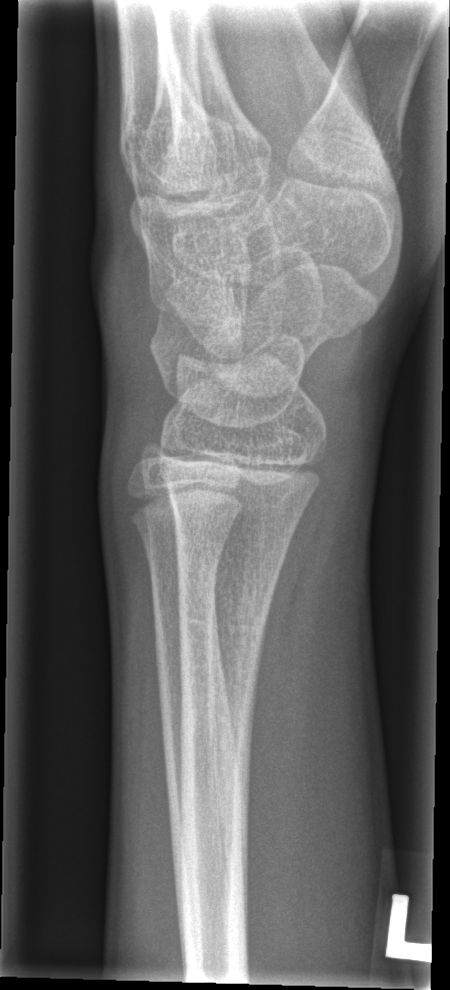

L wrist XR, lateral view, 13.3y M, 64.8 mm image width, image size 450x990 —
soft-tissue finding: 1 @ [84, 221, 177, 433]
Fx: none labeled